Lt plain radiograph of the wrist; frontal view; 15.8-year-old boy

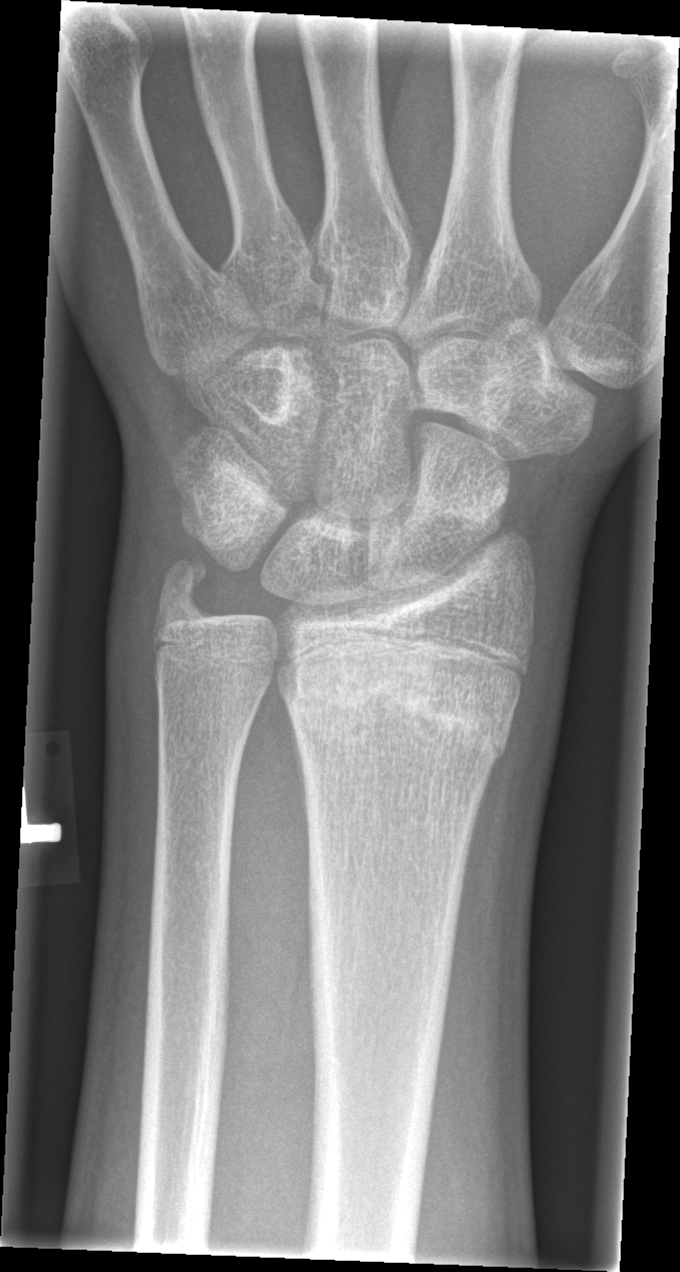
(coordinates are [x1, y1, x2, y2] in image pixels)
AO/OTA = 23r-M/3.1; 23u-E/7
Fx = 2 @ [281, 632, 526, 757]; [154, 538, 222, 638]